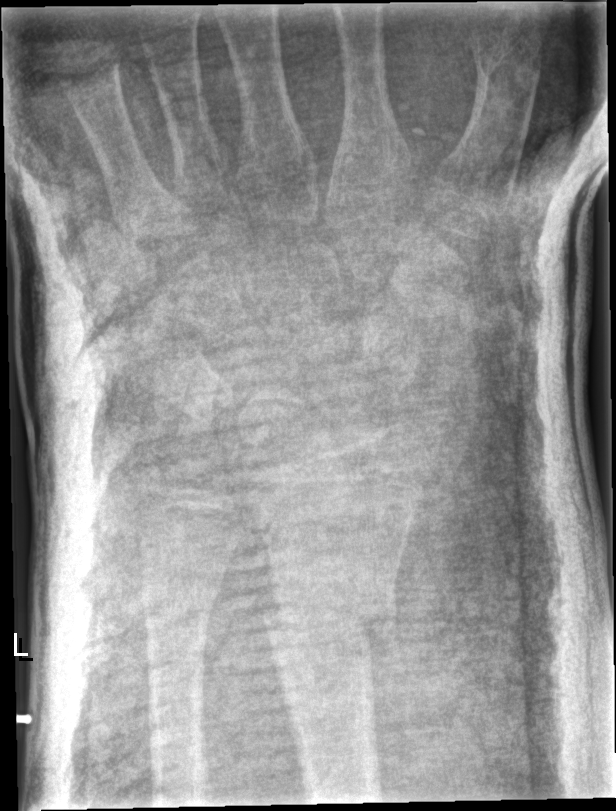
PA view | left wrist plain film | in cast | image width 88.7 mm:
bone fracture: 251 587 399 654
  140 574 223 638
AO code: 23r-M/3.1; 23u-M/2.1